Right wrist plain radiograph of the wrist | lat view — 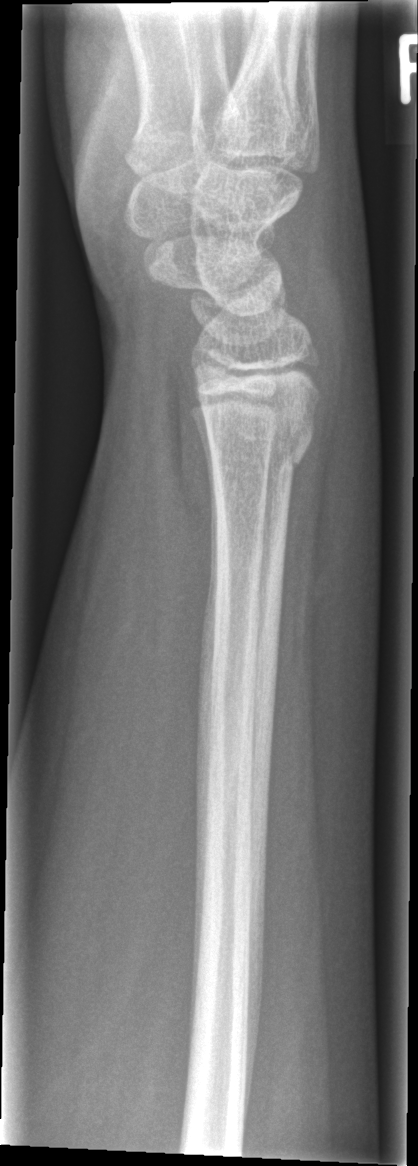
Bounding boxes in image-pixel xyxy. Fx: bbox(201, 414, 317, 482). AO code 23r-M/2.1.